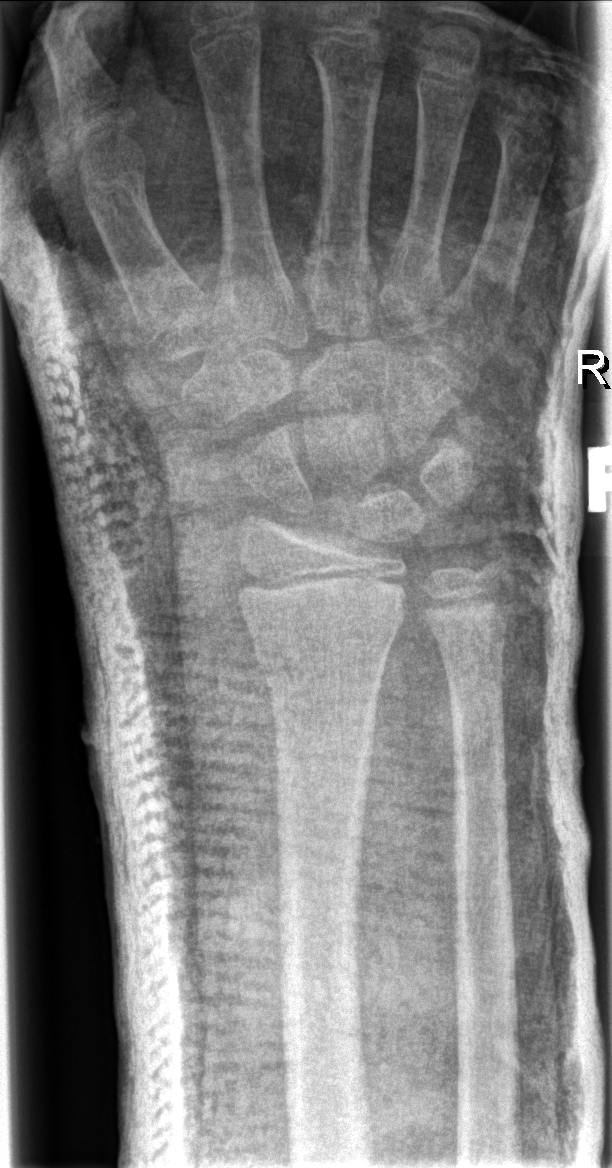 PA projection; R wrist radiograph; male, 11.5 yo; follow-up —
(bounding boxes in image-pixel xyxy)
fracture = <250,626>-<392,692>